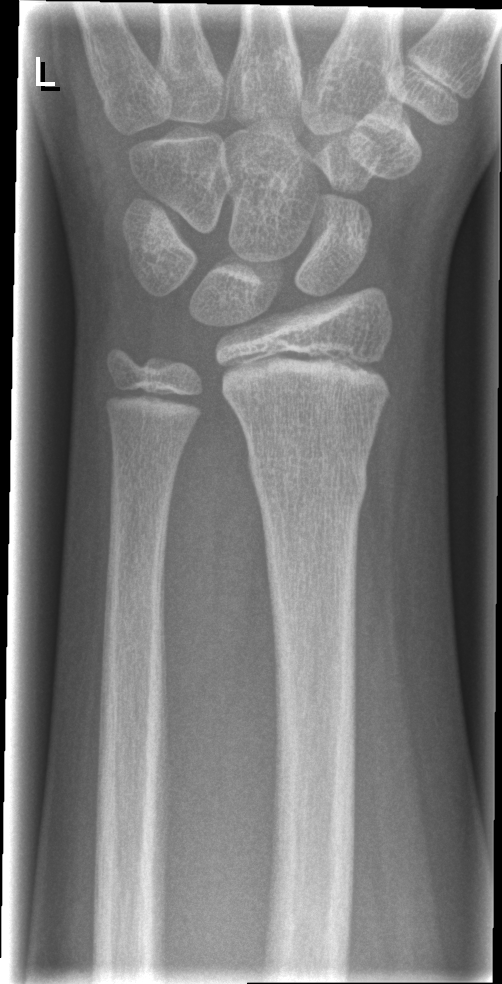 Left wrist XR · posteroanterior view.
Fx = 1 @ <247,450>-<371,517>
AO/OTA = 23r-M/2.1